Right wrist plain radiograph of the wrist; lat; 6.5-year-old female: 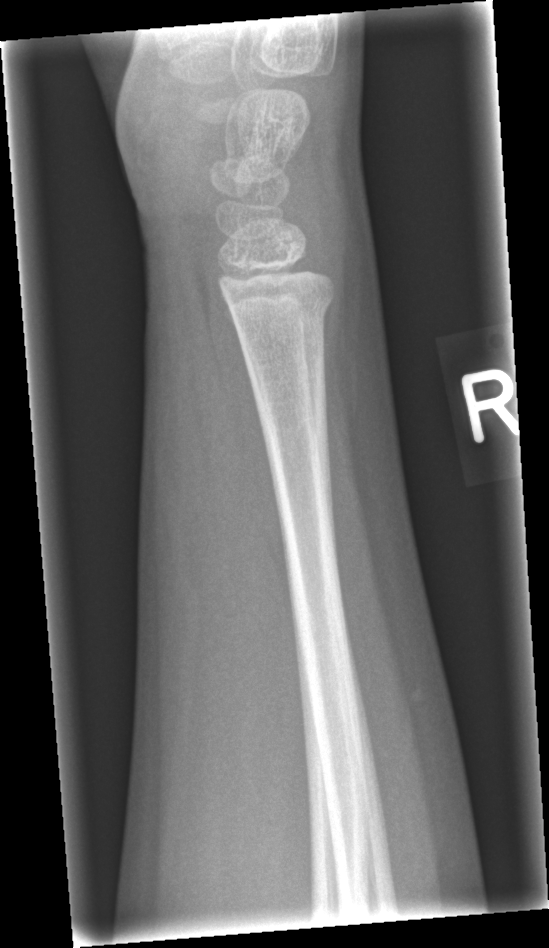 {
  "ao": "23r-M/2.1",
  "fracture": "1 @ <224,284>-<339,337>"
}